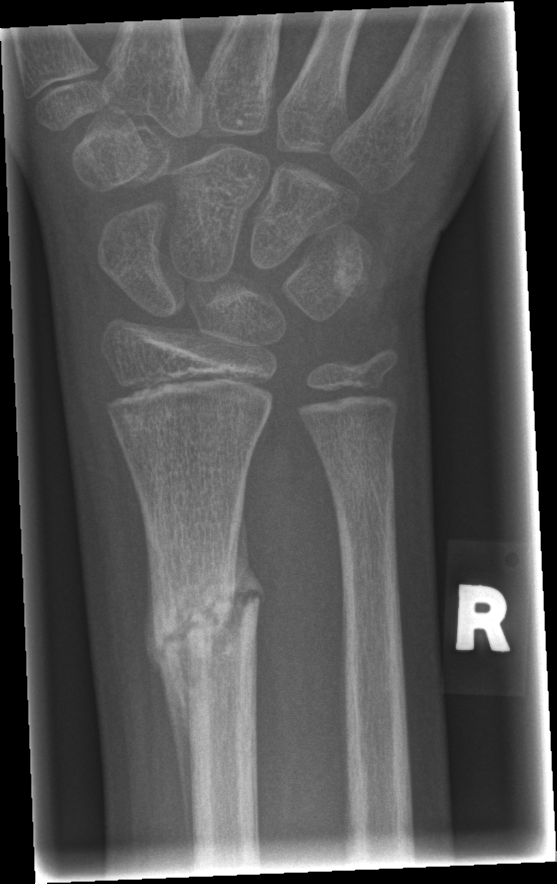 Frontal · right wrist plain film · age 10.5 y, boy.
Q: Is there periosteal reaction?
A: Periosteal reaction — <148,567>-<194,859>; <233,526>-<258,605>
Q: Is there osteopenia?
A: Decreased bone density (osteopenia)
Q: Is there a fracture?
A: Fracture: <151,556>-<262,672>, <329,458>-<396,518>
Q: What is the AO/OTA classification?
A: Fracture classified AO/OTA 23r-M/3.1; 23u-M/2.1